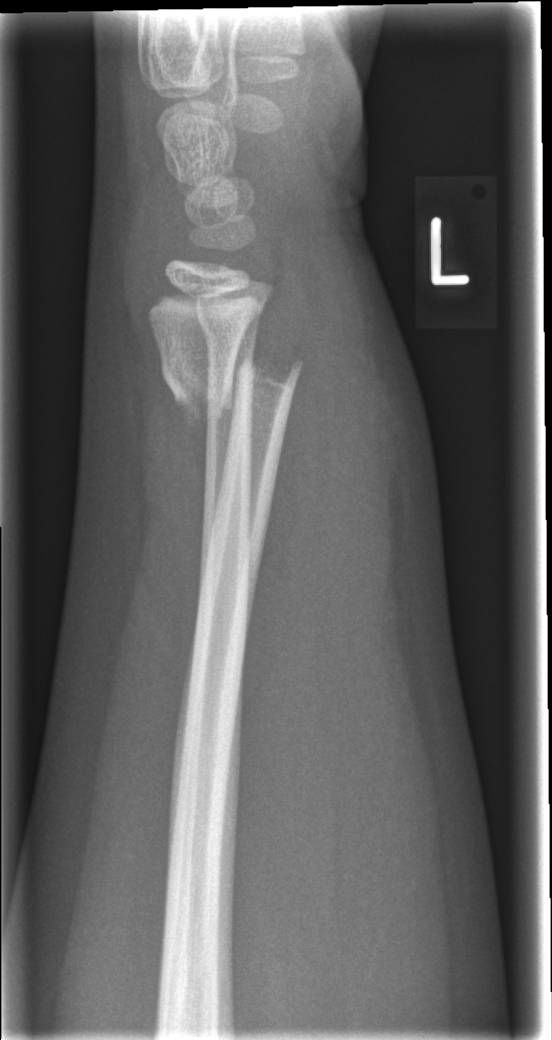 Lateral projection | Lt wrist plain film | 6.5-year-old girl | index exam.
Positive pronator fat-pad sign: (left=238, top=293, right=380, bottom=796). AO/OTA classification: 23r-M/3.1; 23u-M/2.1. Bone fracture: (left=152, top=341, right=308, bottom=436); (left=193, top=301, right=266, bottom=348). Soft-tissue finding identified at (left=261, top=203, right=430, bottom=790).